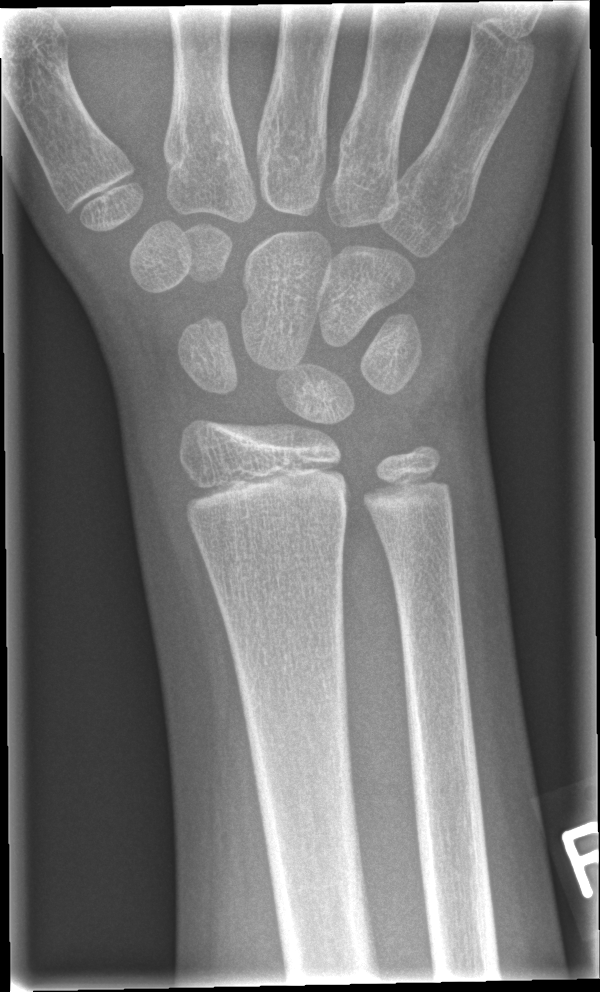

Right wrist plain film · AP.
{"fracture": "none labeled"}